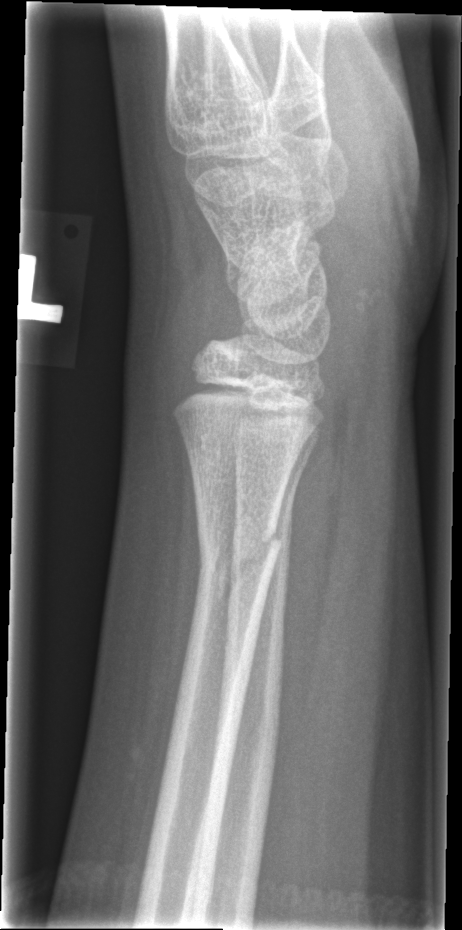 Lateral | Lt wrist plain film
Bounding boxes in image-pixel xyxy. One bone fracture at [195, 523, 283, 594]. AO code 23r-M/3.1.